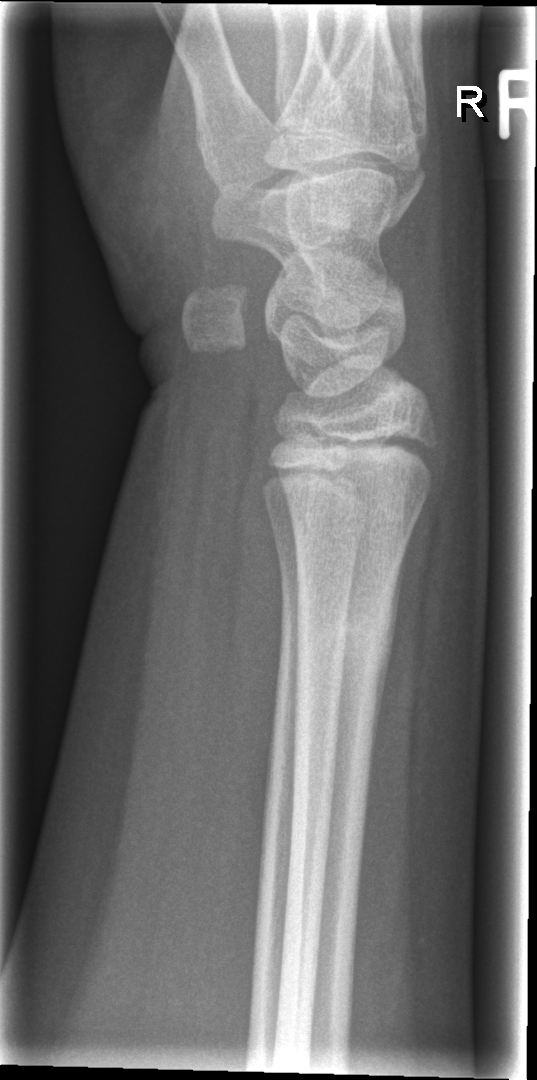 Lat, right wrist XR, age 11.9 y, male:
Periosteal reaction = [x1=368, y1=541, x2=409, y2=781]
Bone fracture = 1 @ [x1=294, y1=605, x2=396, y2=662]